PA/AP projection · left wrist X-ray · 12.8y M · subsequent exam · cast in situ · 770x1137:

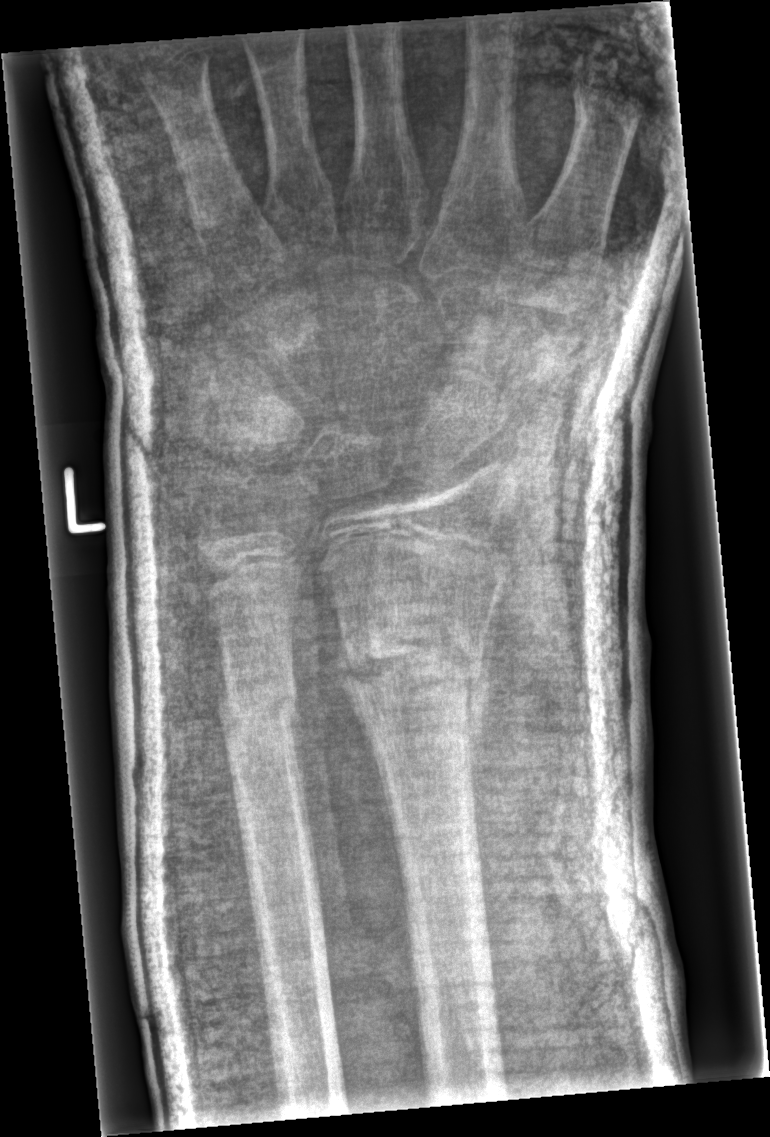
Q: Locate any periosteal reaction.
A: Periosteal thickening — [x1=338, y1=619, x2=399, y2=847]; [x1=462, y1=585, x2=502, y2=821]; [x1=287, y1=687, x2=311, y2=833]
Q: Fracture present?
A: Fracture identified at [x1=337, y1=598, x2=488, y2=719], [x1=213, y1=680, x2=298, y2=745]
Q: What is the AO/OTA classification?
A: AO/OTA classification: 23-M/3.1